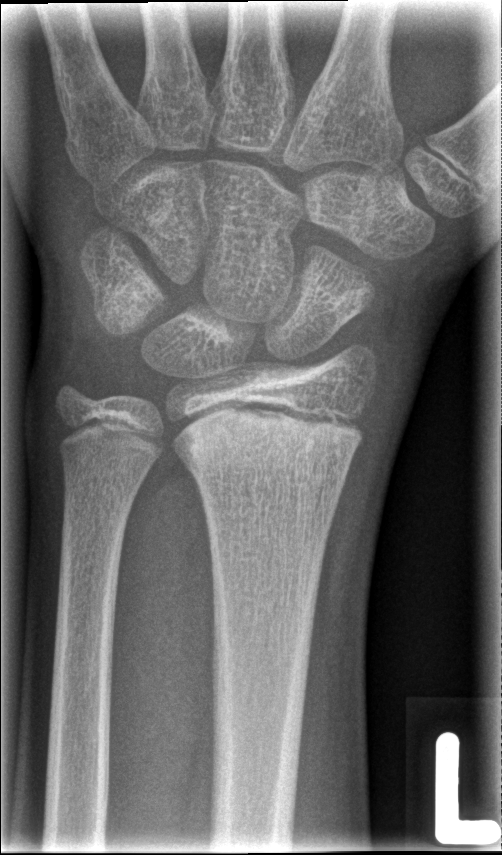

AP view; left wrist radiograph; 11.9-year-old male; image 72.3 mm wide
FINDINGS: Fx — 167 409 373 477.